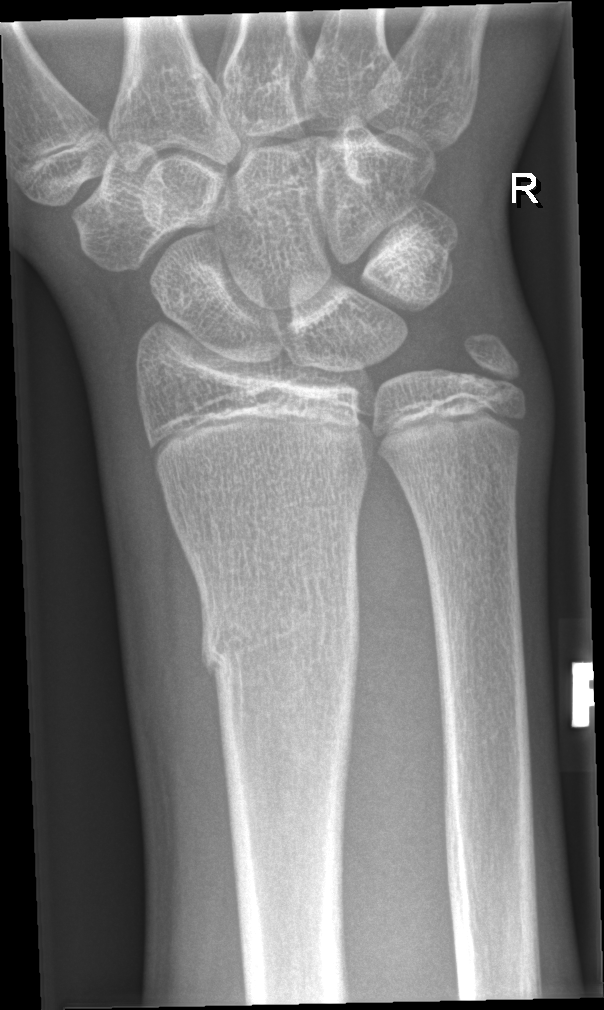 Right wrist radiograph · posteroanterior · boy, 15.8 yo · presentation radiograph:
Coordinates are [x1, y1, x2, y2] in image pixels. Fx identified at 198,590,363,685 | 455,324,528,402.